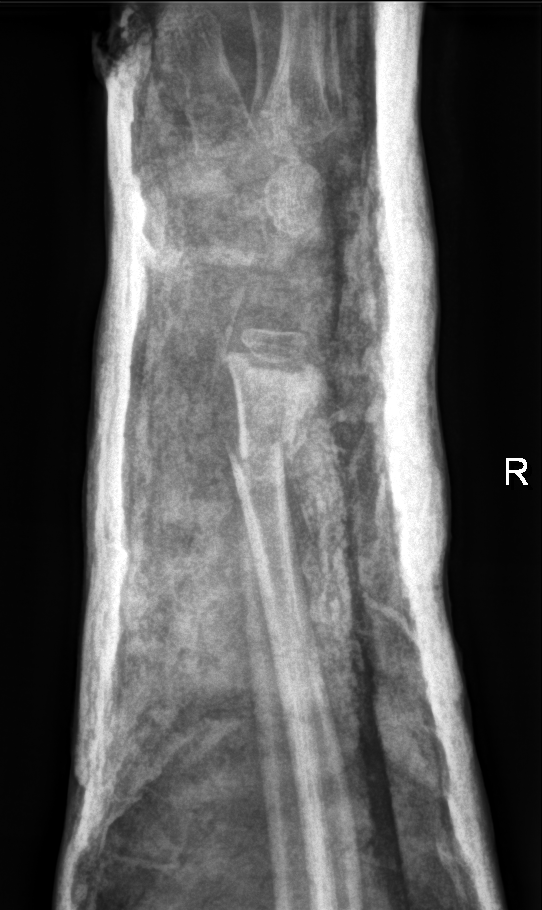

R wrist plain film, lat view, boy, 5 yo, follow-up, in cast —
- Fx — bbox(221, 425, 313, 475).